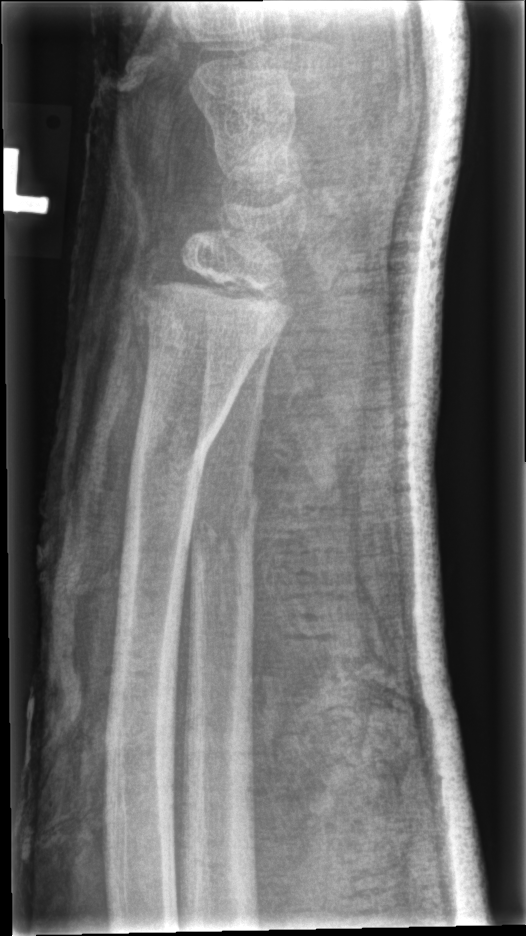 Lateral · left wrist radiograph · subsequent exam · imaged through cast · 526 by 936 pixels:
* Fracture: 126,401,219,513
  188,468,266,584.